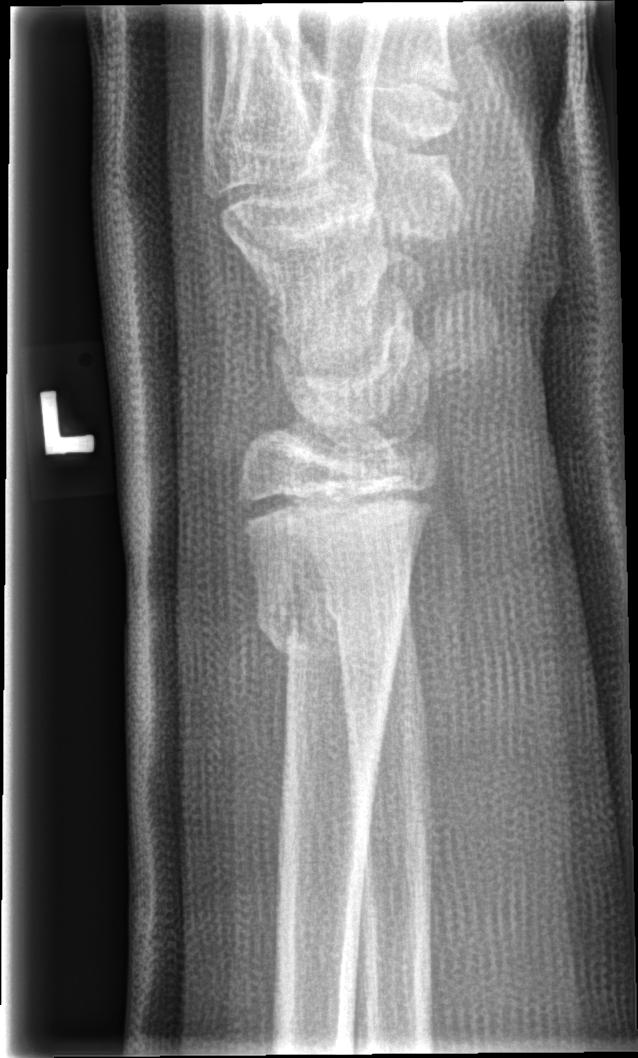
Lat, left wrist plain radiograph of the wrist, 14.1y M, detector: Siemens:
AO/OTA = 23-M/2.1
bone fracture = 2 @ 248 579 406 665
  319 571 418 638